Lateral projection; L wrist XR; follow-up study — 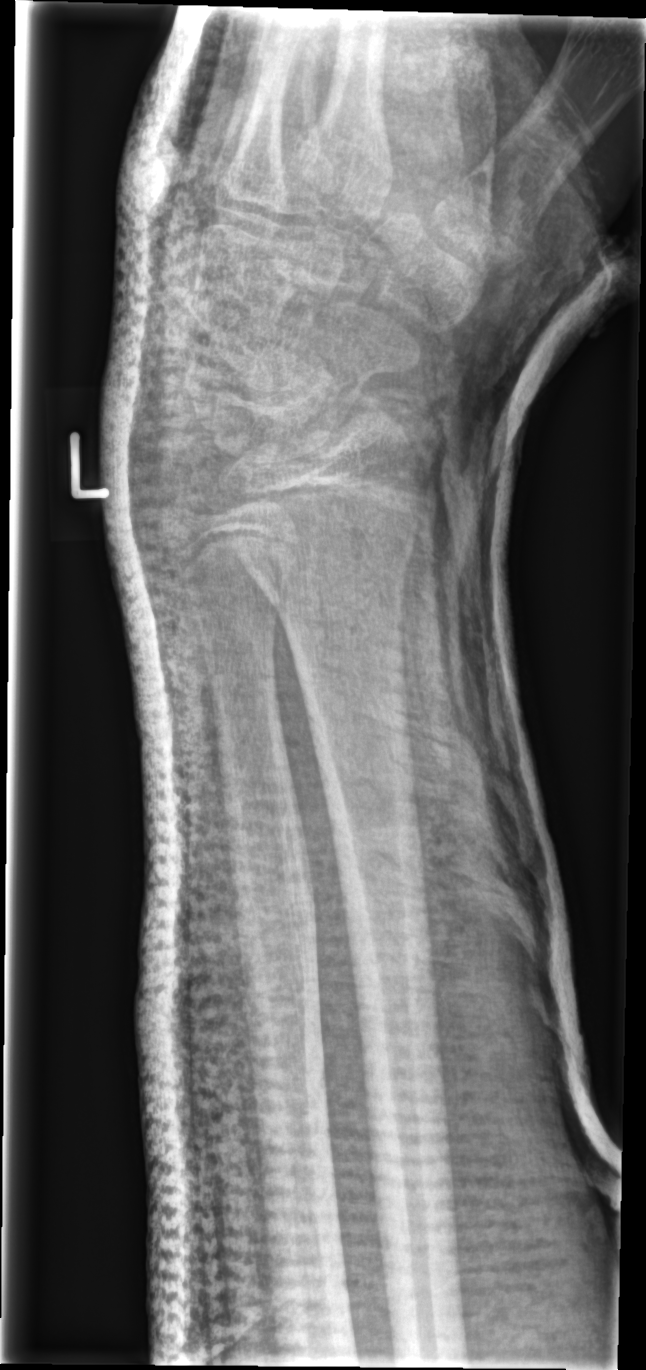 fracture: (247, 521, 425, 622); (151, 482, 223, 545)
ao: 23r-M/3.1; 23u-E/7